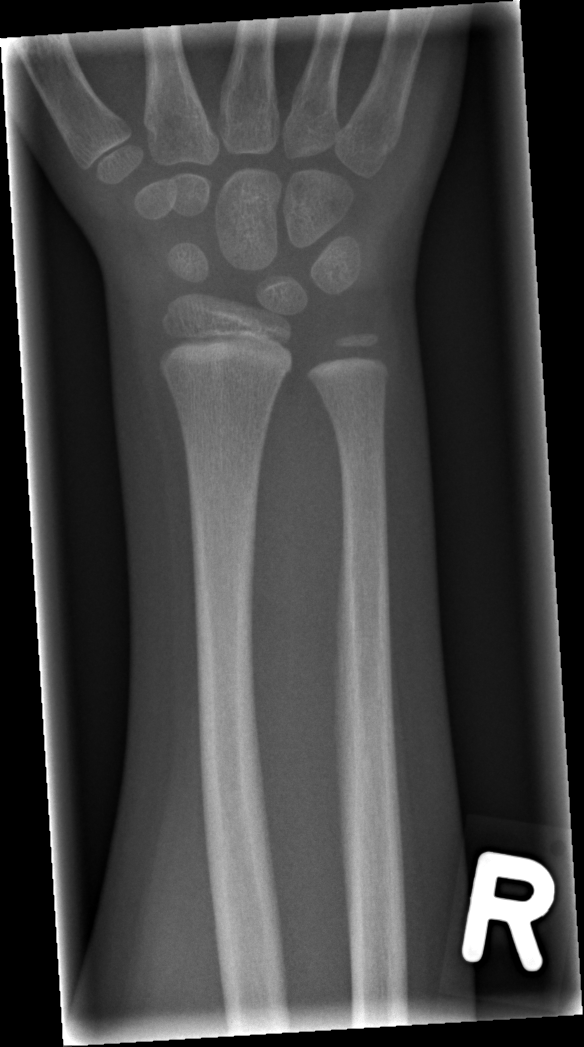

Posteroanterior | right wrist pediatric wrist radiograph | index exam | Siemens
* Fracture: none labeled.